PA/AP · Rt plain radiograph of the wrist · pediatric patient (female, age 14) · 568x892

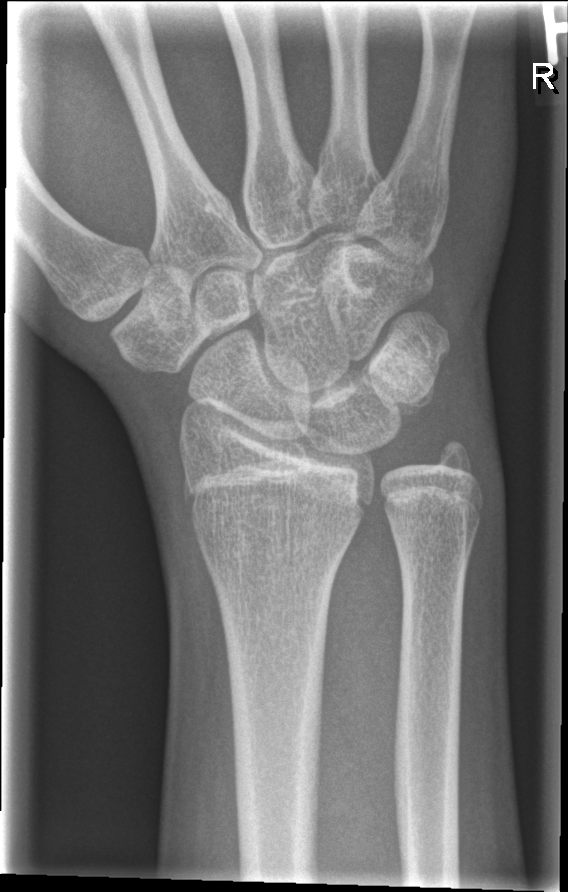
Fx: none.